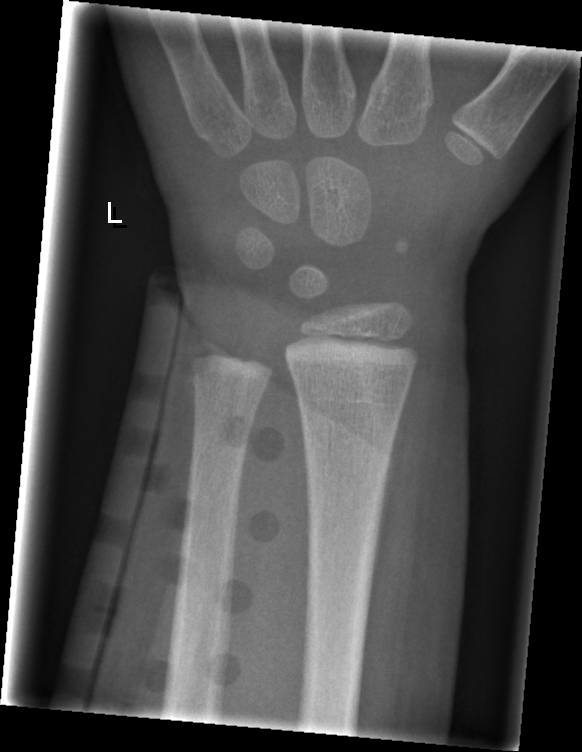
Left wrist XR; posteroanterior; 582 x 752 px
FINDINGS — No fracture labeled.